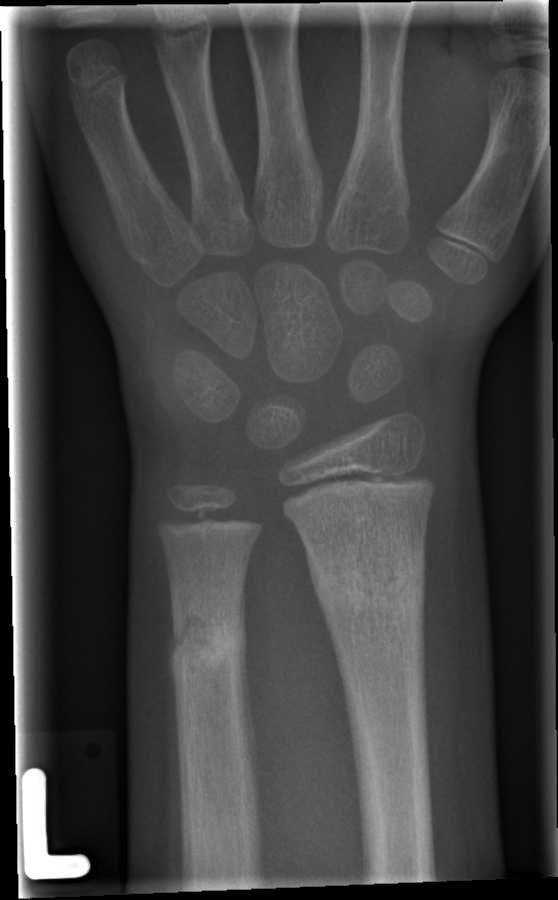
AP projection, left wrist XR, image width 80.4 mm:
AO code 23-M/2.1. Fracture: <309,549>-<429,619>, <165,598>-<248,683>. Osteopenia.